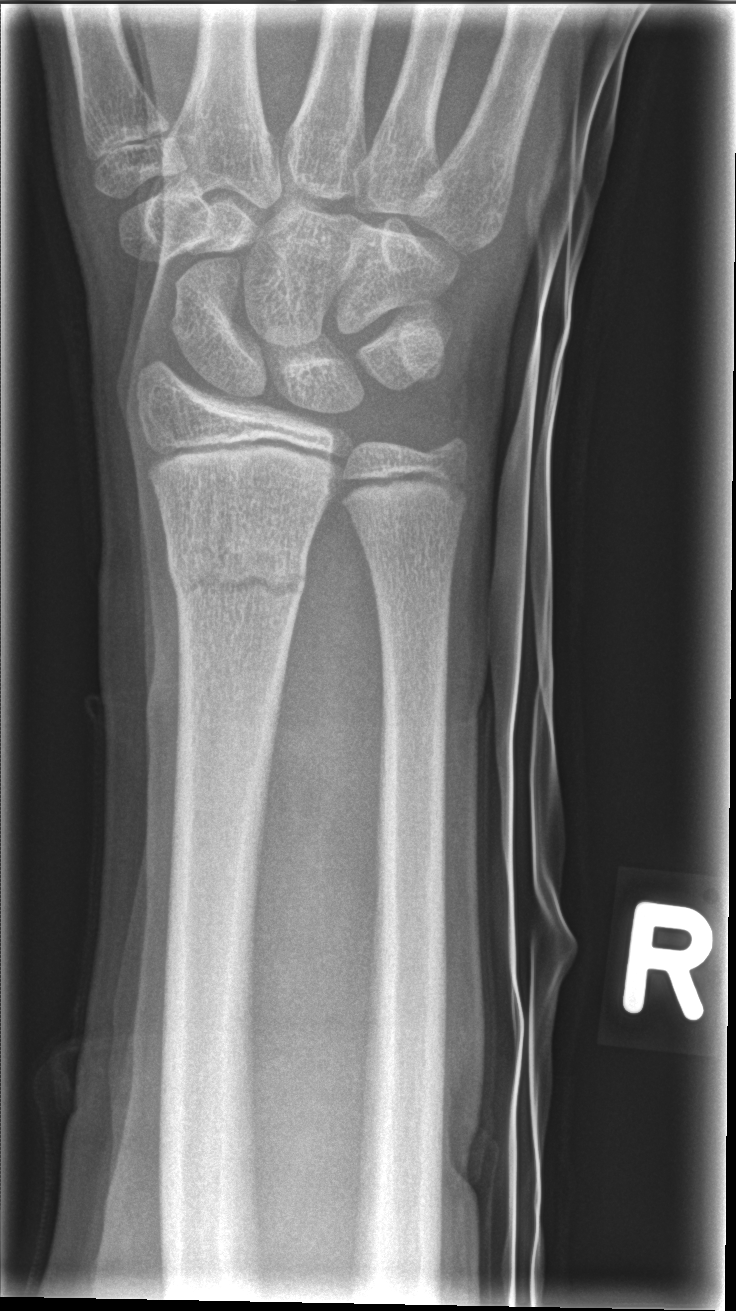
Posteroanterior · Rt wrist XR · pediatric patient (boy, age 11.9) · initial study:
- Fracture classified AO/OTA 23r-M/3.1.
- Fracture: bbox(163, 526, 310, 615).